Rt wrist X-ray · lateral projection · pediatric patient (male, age 11.9) · image size 370x694

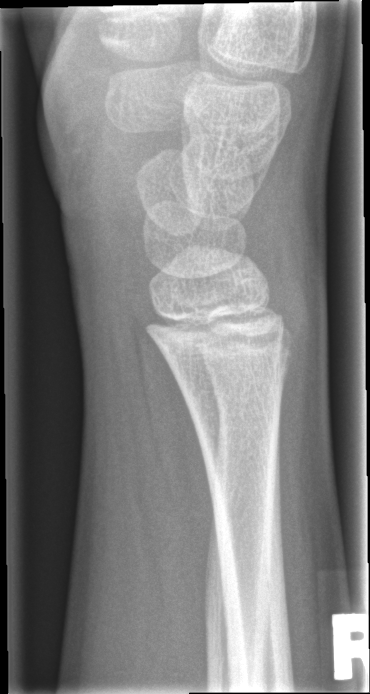

No Fx annotated.